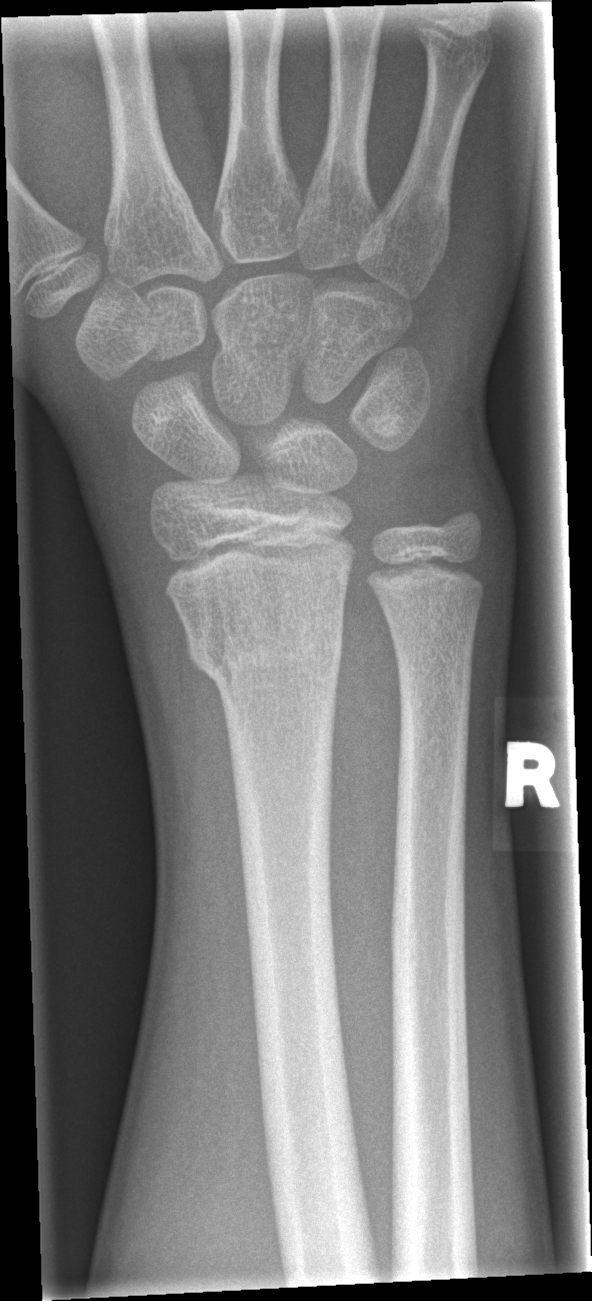 Right wrist radiograph · frontal projection · 11.6-year-old male · 85.2 mm image width · image size 592x1301
- Boxes as x1,y1,x2,y2 (top-left / bottom-right, pixel units).
- One bone fracture at 183,592,344,691.